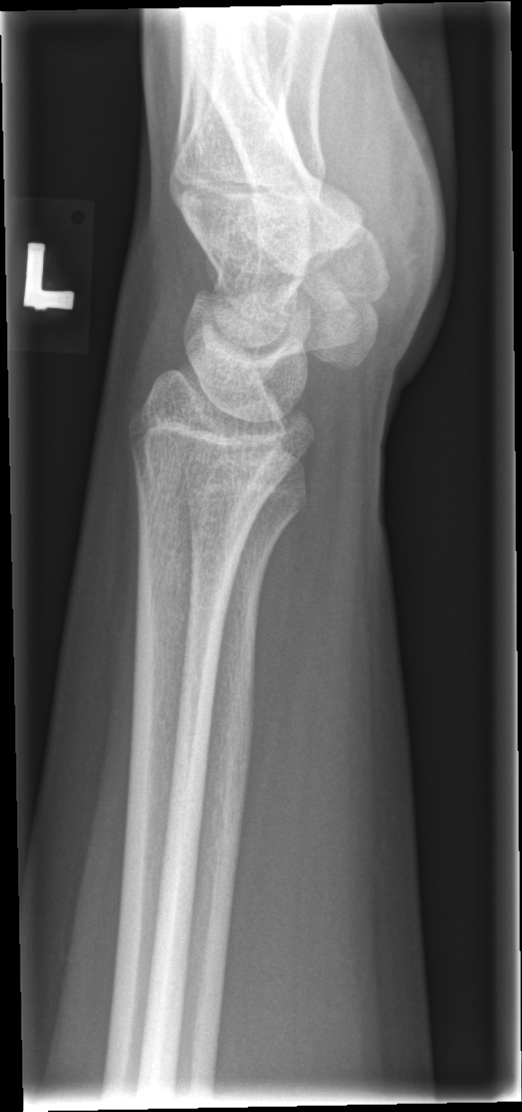
Lat projection, Lt pediatric wrist radiograph, female, 14.8 yo, image 75.2 mm wide
Fx: none.